Lt wrist X-ray, frontal projection, 14-year-old male, cast present 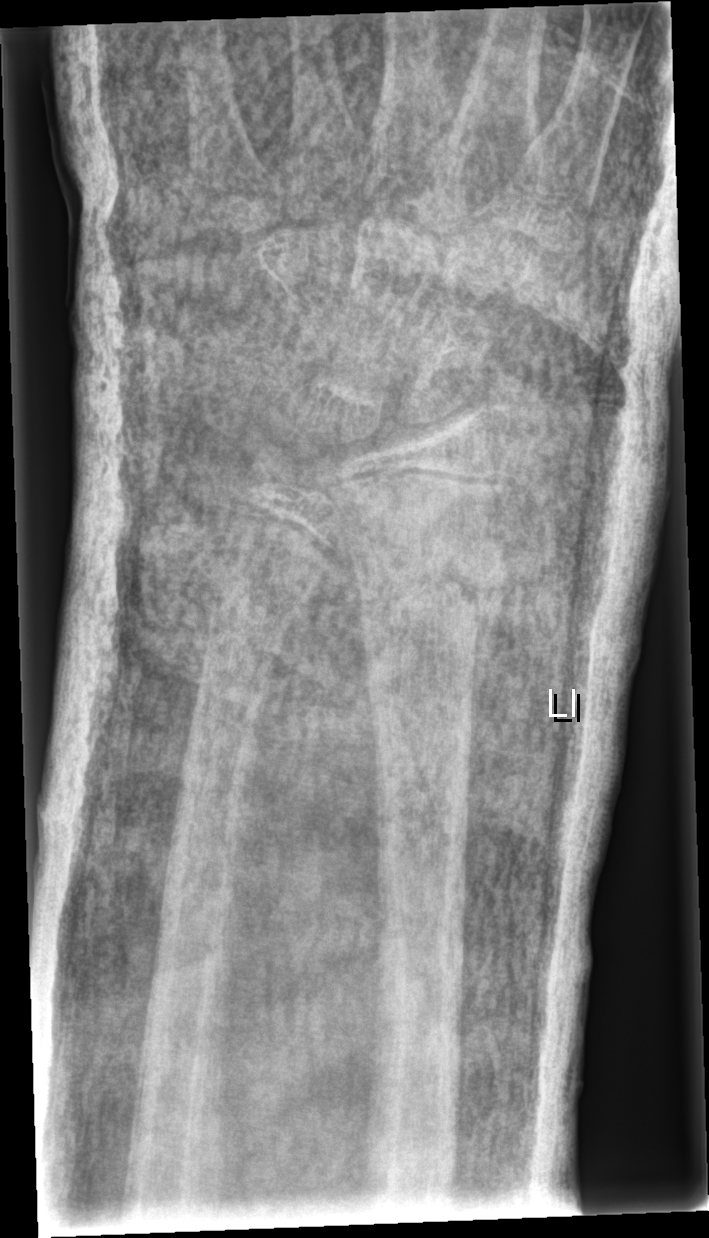

FINDINGS — Fx — 349 532 513 644.